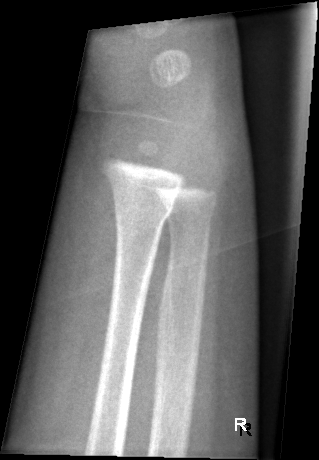 Lat projection · Rt wrist XR · index exam · 319 by 460 pixels.
• AO/OTA classification: 23r-M/2.1.
• Fracture: <110,189>-<178,226>.